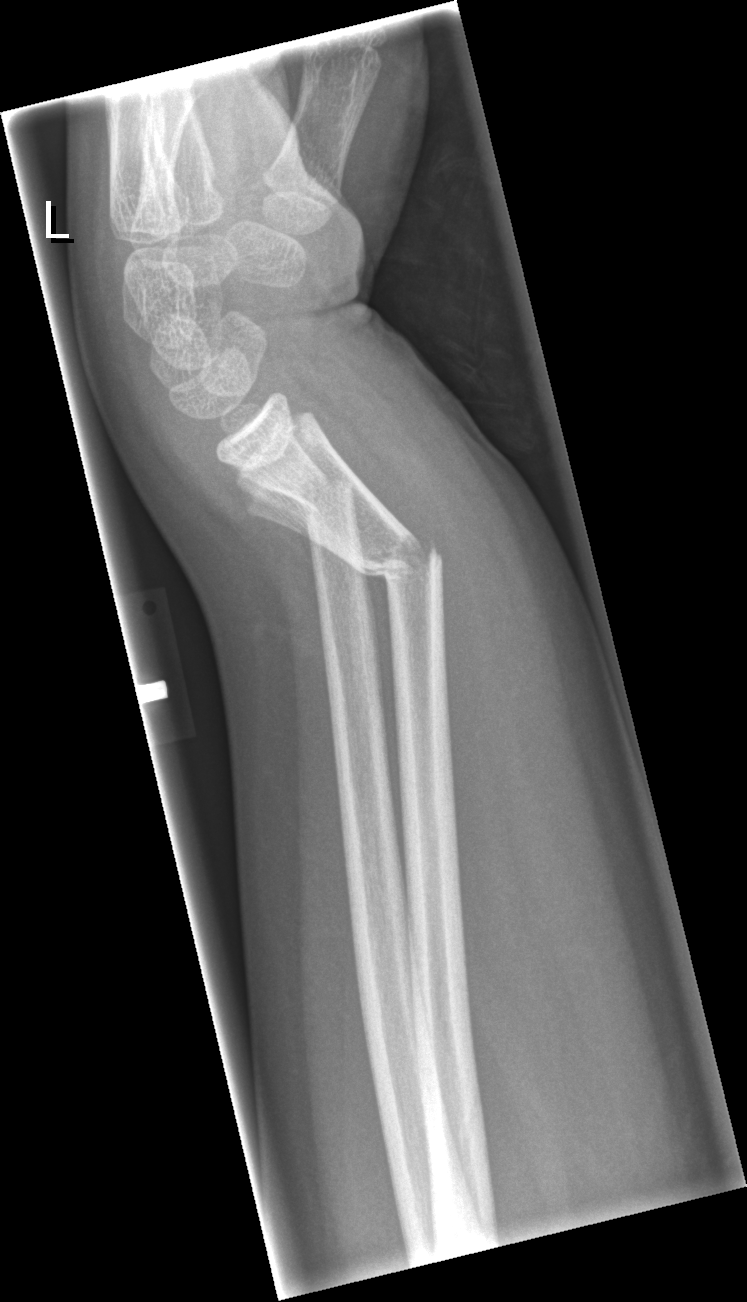

Lateral view | left wrist X-ray | age 5.4 y, girl | image width 107.6 mm —
(pixel coordinates, top-left origin, xyxy)
Fracture = 2 @ [364, 534, 447, 586] [286, 462, 359, 517]
AO/OTA = 23-M/3.1